PA projection, Rt wrist radiograph, initial study, 61.3 mm image width. 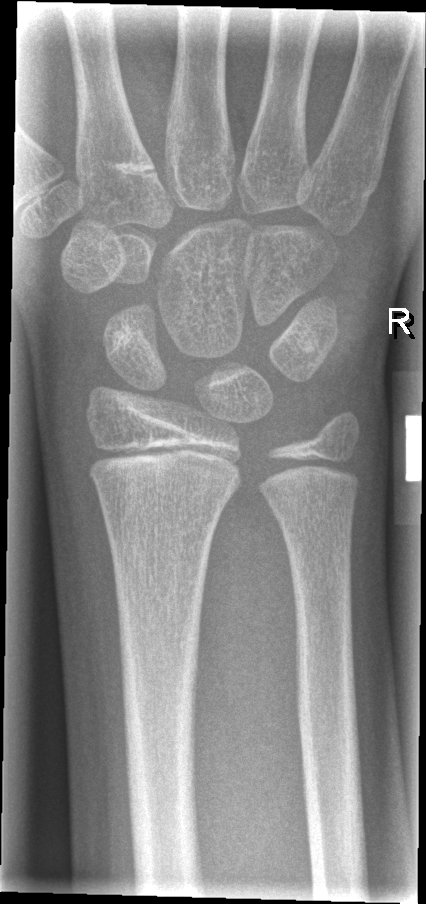 Bone fracture = none labeled